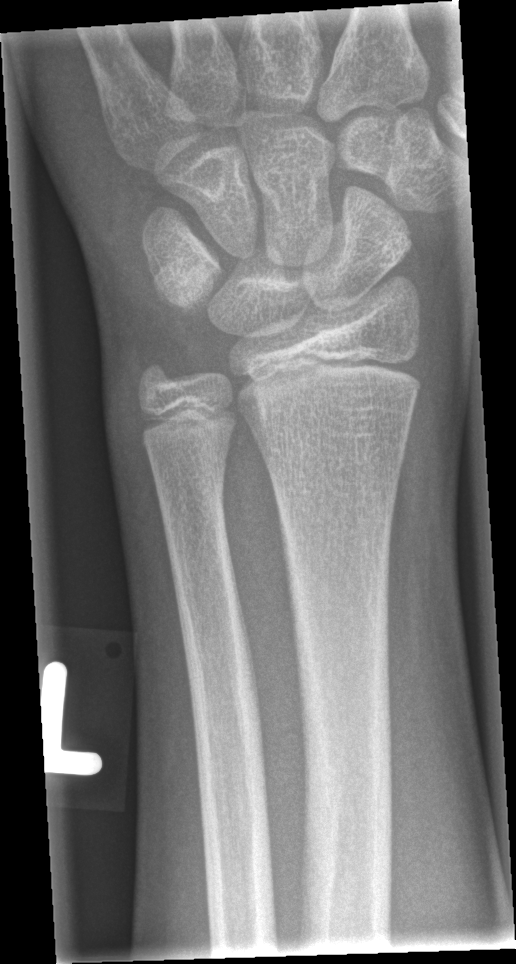
Lt plain radiograph of the wrist; AP; age 13.4 y, boy; 516 by 964 pixels.
{"fracture": "none labeled"}